L wrist X-ray; lateral projection; Siemens —
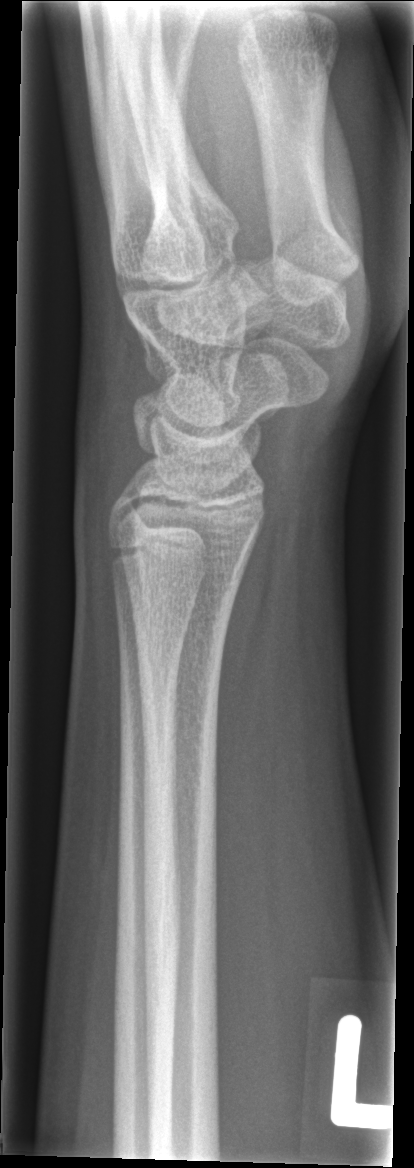 {
  "fracture": "none labeled"
}